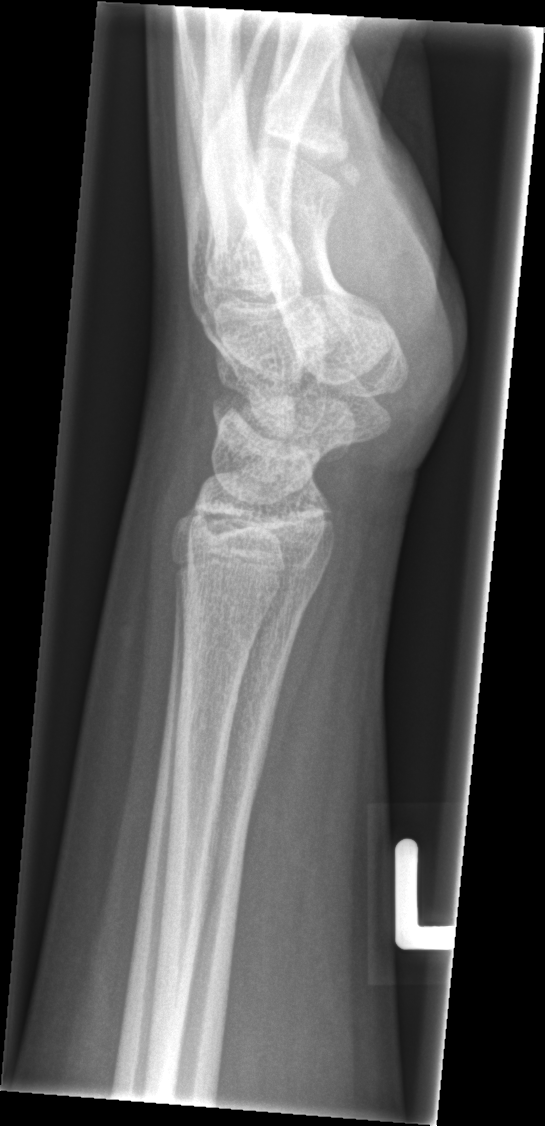 Left wrist radiograph · lateral · presentation radiograph · acquired on Siemens · image size 545x1126 —
No Fx annotated.